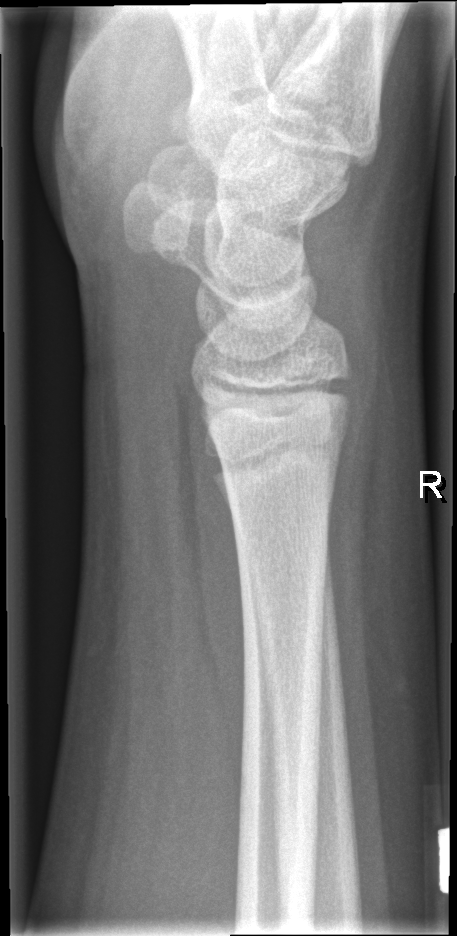
R pediatric wrist radiograph; lateral view; presentation radiograph; 457x936.
bone fracture = none labeled